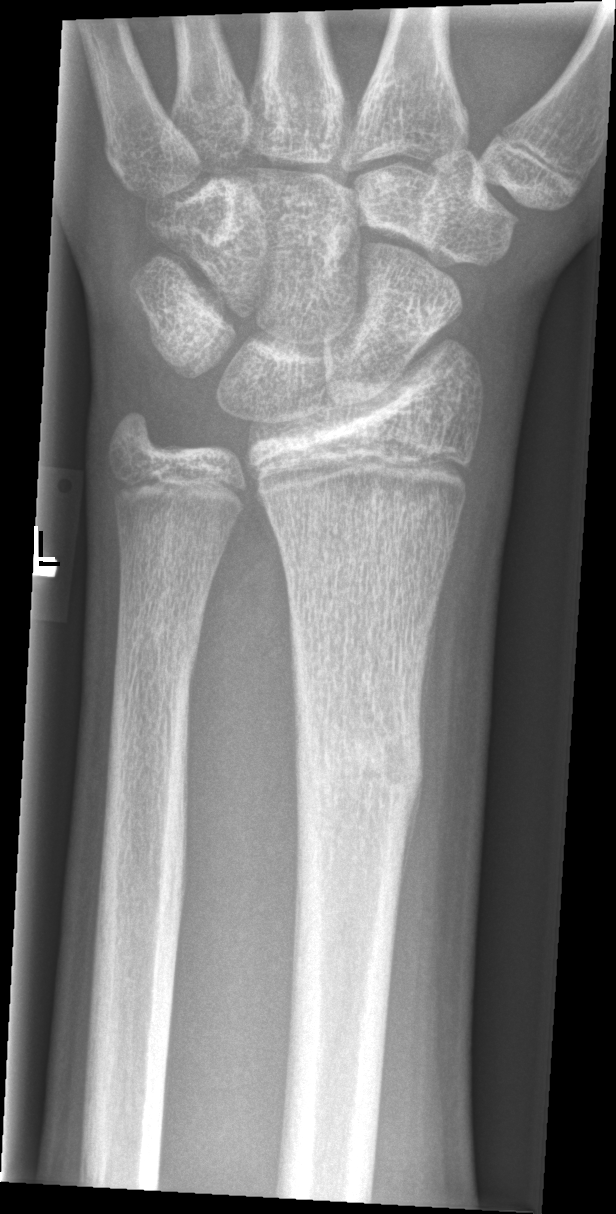
L plain radiograph of the wrist, frontal, 14.6y M
- Pixel coordinates, top-left origin, xyxy.
- Periosteal thickening: 397 597 439 903.
- Fracture identified at 291 686 427 841
  109 604 203 675.
- Osteopenia.
- AO/OTA classification: 22r-D/4.1; 23u-M/3.1.